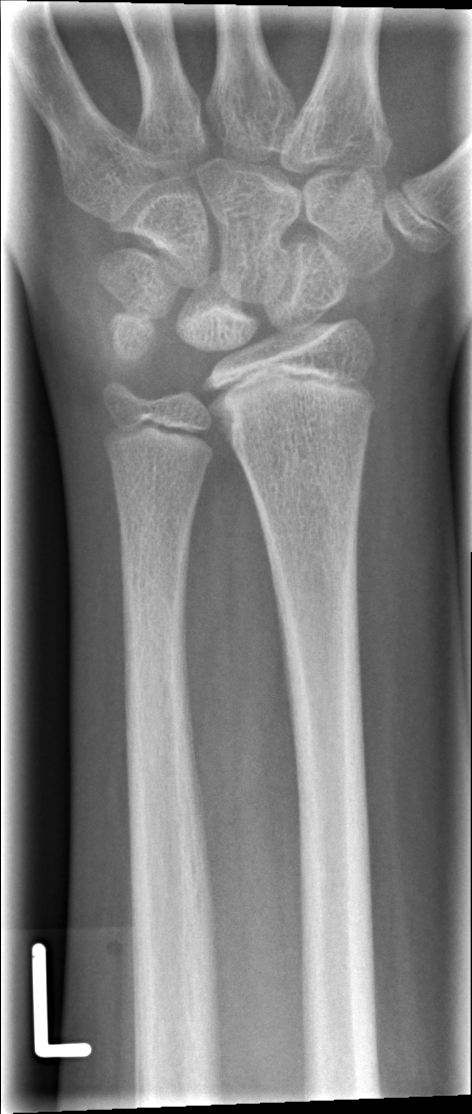

Left plain radiograph of the wrist | AP | 9.8-year-old boy —
- No fracture labeled.